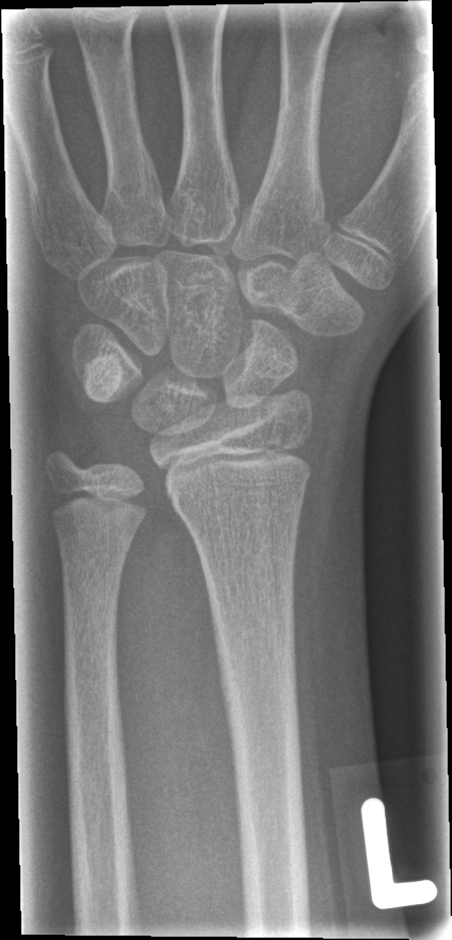

Posteroanterior projection · left wrist X-ray · female, 8.8 yo · presentation radiograph
  fracture: none labeled